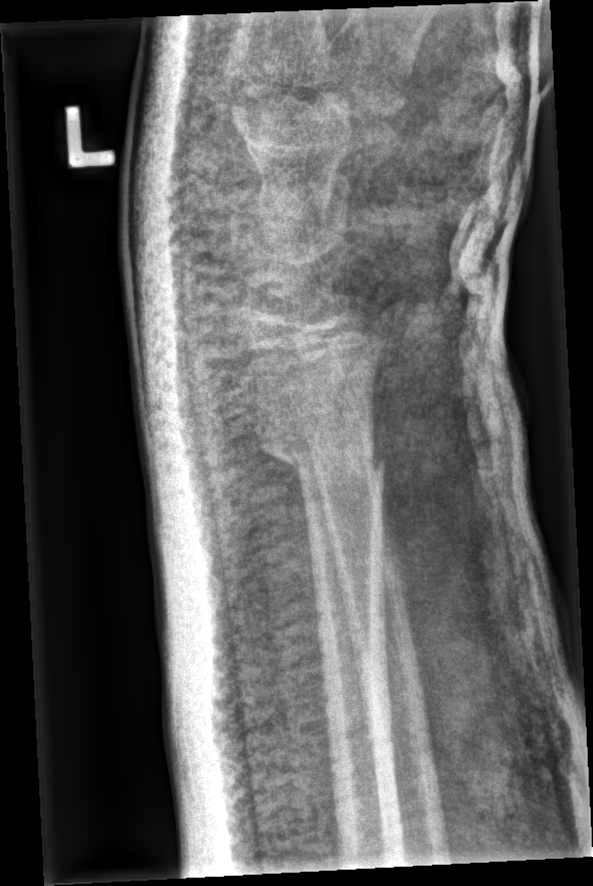 Left wrist plain radiograph of the wrist; lateral; pediatric patient (female, age 11.4):
FINDINGS — (boxes as x1,y1,x2,y2 (top-left / bottom-right, pixel units)) AO/OTA classification: 23r-M/3.1; 23u-E/7. One bone fracture at (249, 412, 391, 493).